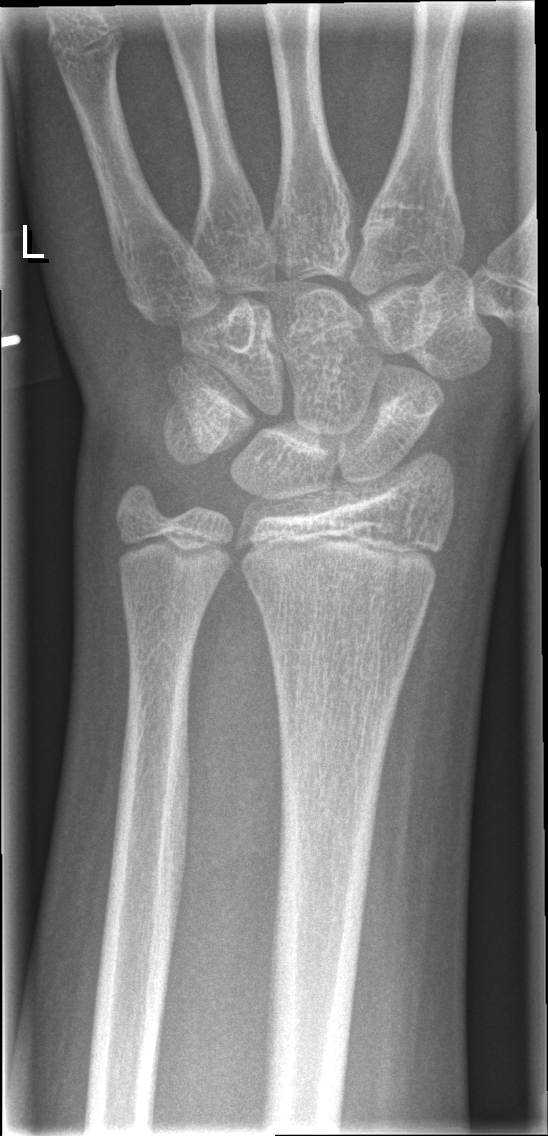
Posteroanterior view; L pediatric wrist radiograph; male, 12.8 yo; detector: Siemens —
bone fracture = present but not clearly seen in this view
AO code = 23r-M/2.1